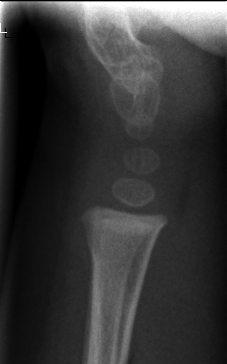 Lateral view · Lt wrist XR · age 1.7 y, girl
• Bounding boxes in image-pixel xyxy.
• Fracture — 81 226 151 276.